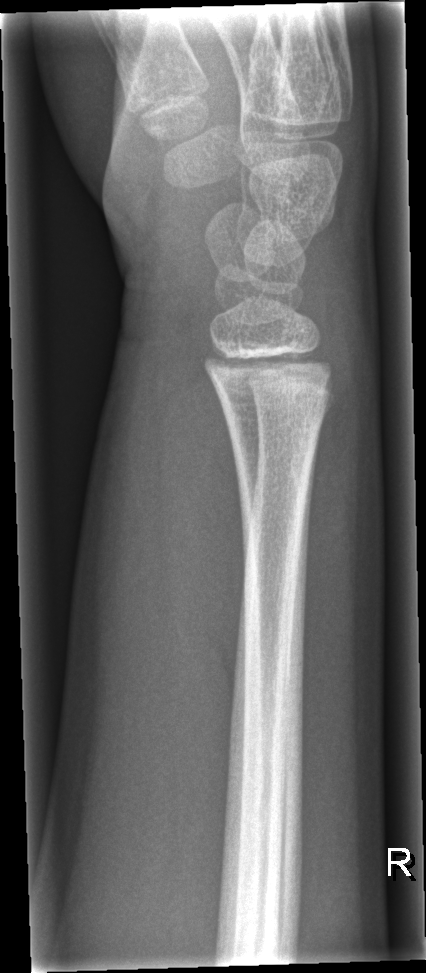
Right wrist XR; lateral projection; 11.1-year-old male; index exam; image 61.3 mm wide
(pixel coordinates, top-left origin, xyxy)
bone fracture = 1 @ bbox(198, 337, 337, 400)
pronator sign = 1 @ bbox(159, 311, 254, 692)